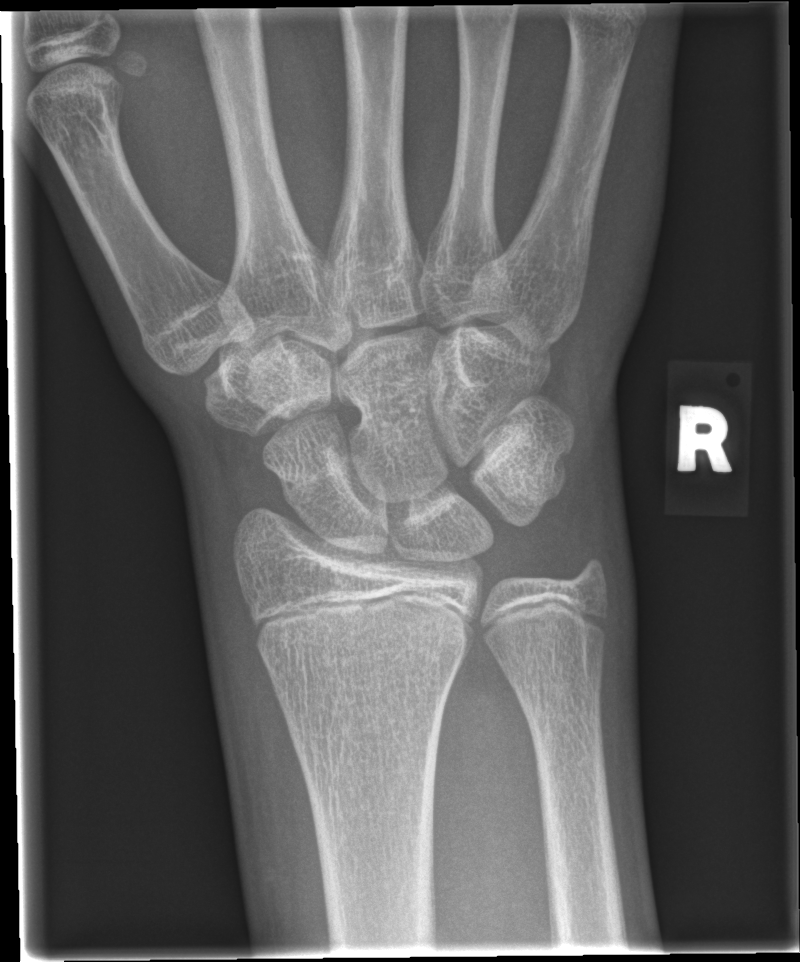 Right wrist radiograph | PA projection
Fracture present but not clearly seen in this view.